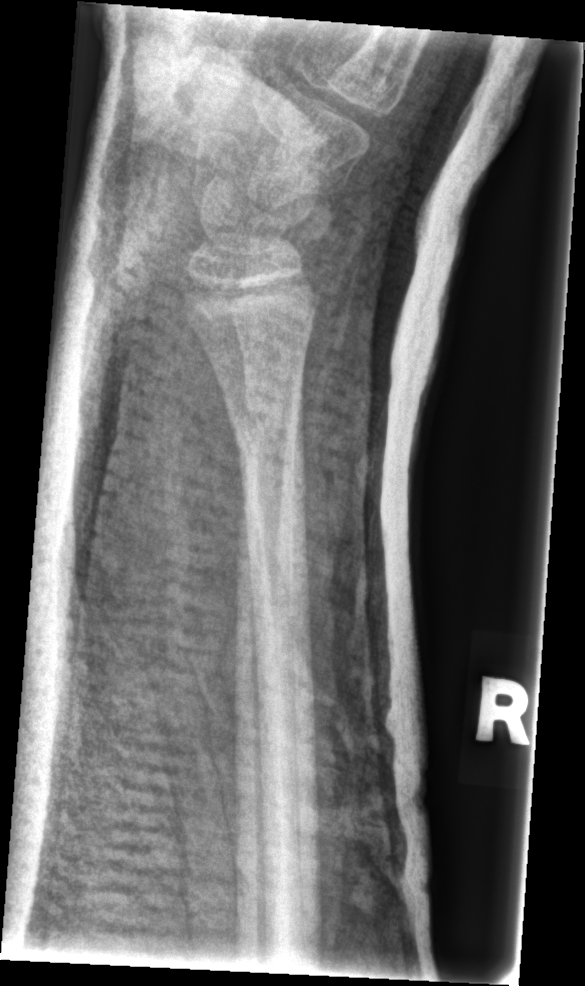

Lat view, right wrist XR, subsequent exam, cast present —
One Fx at 225,388,311,487. AO/OTA classification: 23-M/2.1.